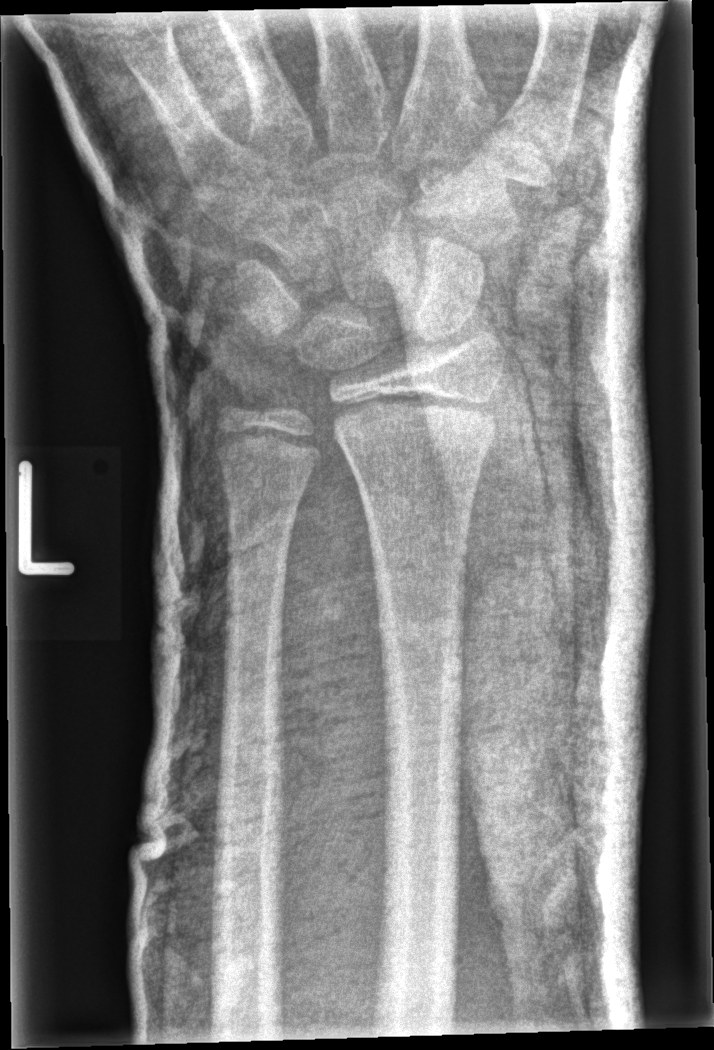

Posteroanterior; Lt wrist plain film; imaged through cast
AO code 23r-E/1. Fracture: 321,388,502,471.